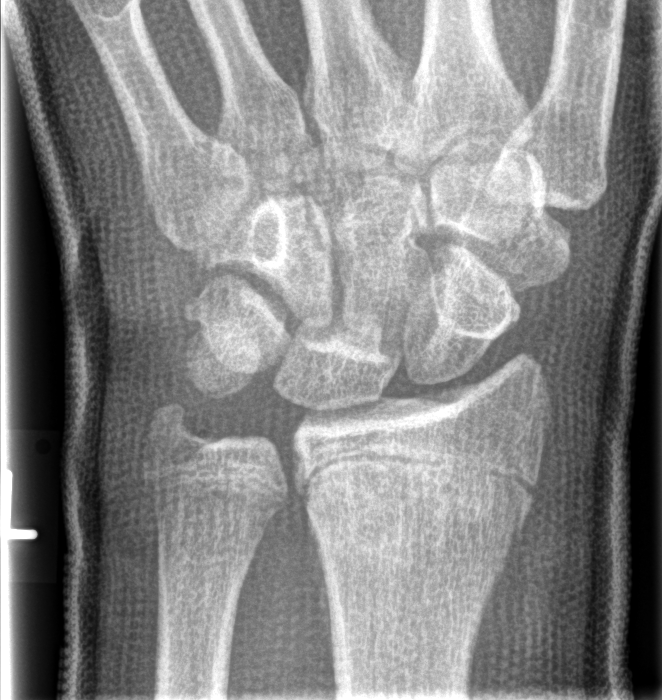
Frontal view · left wrist XR · in cast.
FINDINGS: (coordinates are [x1, y1, x2, y2] in image pixels) Two bone fractures at <305,456>-<536,569>, <132,418>-<219,486>. AO/OTA classification: 23r-E/2.1; 23u-E/7.